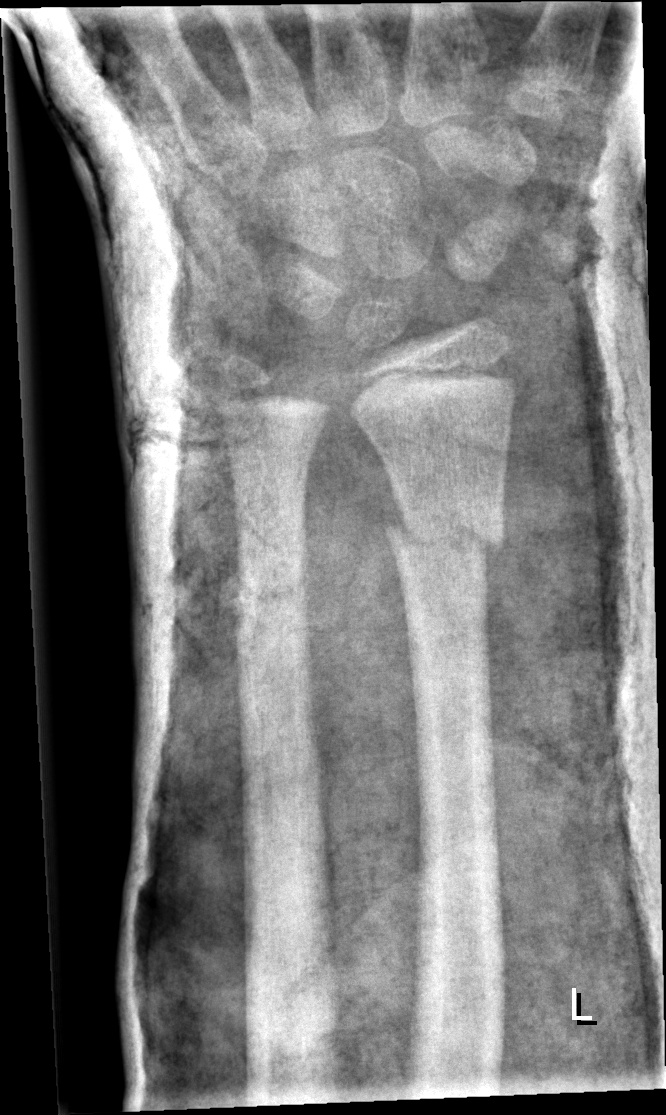
PA, Lt plain radiograph of the wrist, age 8.3 y, male, imaged through cast, 666 by 1115 pixels.
Boxes as x1,y1,x2,y2 (top-left / bottom-right, pixel units). Fx — [380, 494, 506, 582], [234, 562, 311, 627].